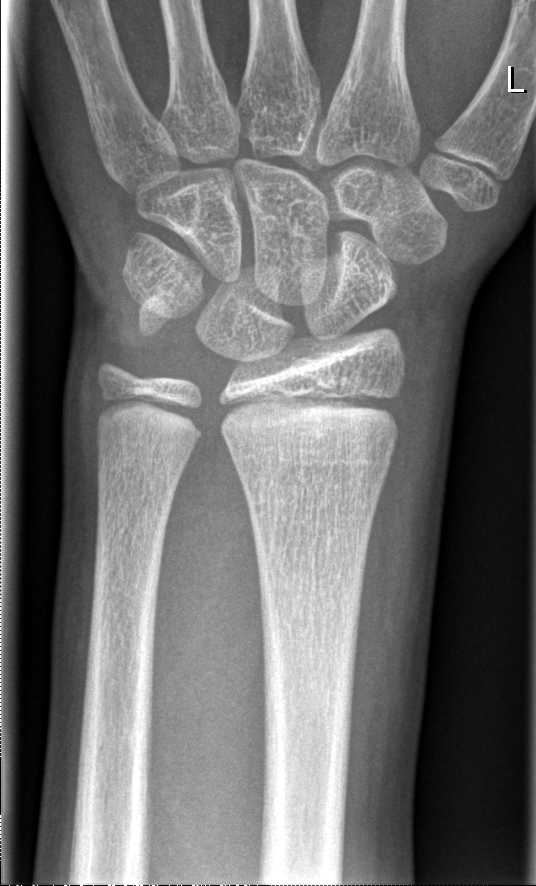
L wrist XR; frontal projection; initial study; findings marked uncertain by the reading radiologist; Siemens
- Bone fracture: (left=222, top=385, right=407, bottom=459).